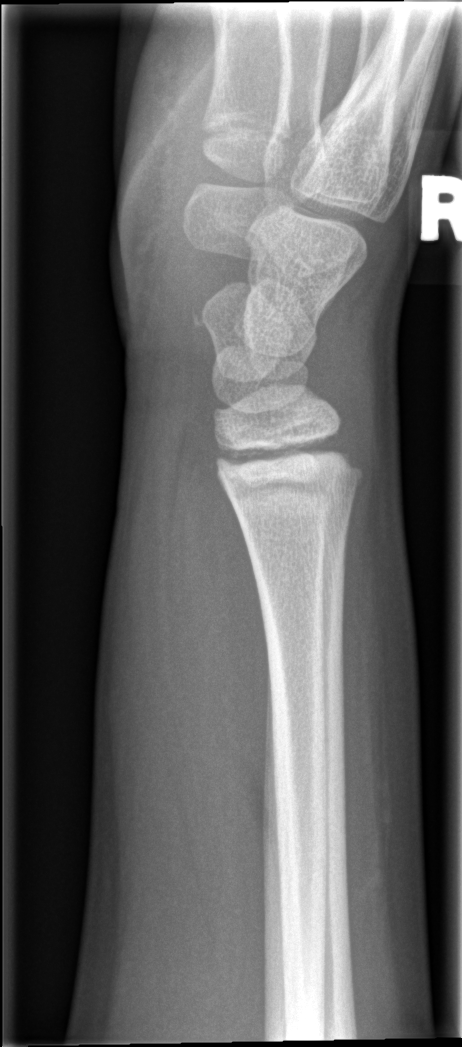

Lat projection, R plain radiograph of the wrist.
FINDINGS: (bounding boxes in image-pixel xyxy) AO/OTA classification: 23r-E/2.1. Fracture identified at (left=211, top=437, right=367, bottom=509). Pronator sign — (left=161, top=419, right=282, bottom=839).